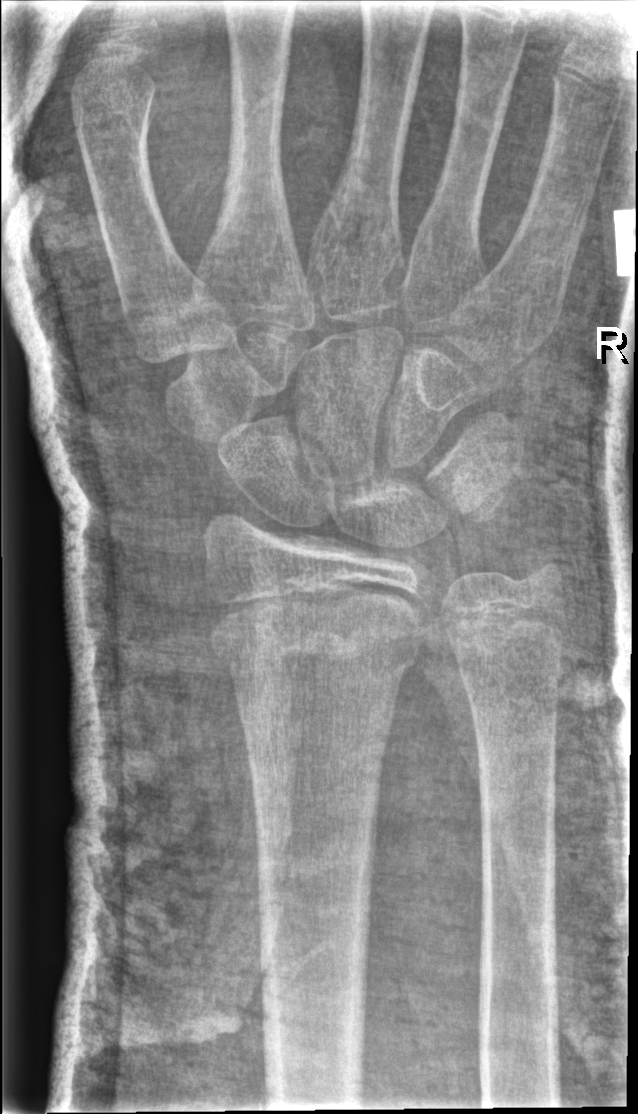 Rt pediatric wrist radiograph | posteroanterior | pediatric patient (boy, age 12.1) | subsequent exam | imaged through cast —
Fx identified at 208 623 425 690.
AO/OTA classification: 23r-M/3.1.